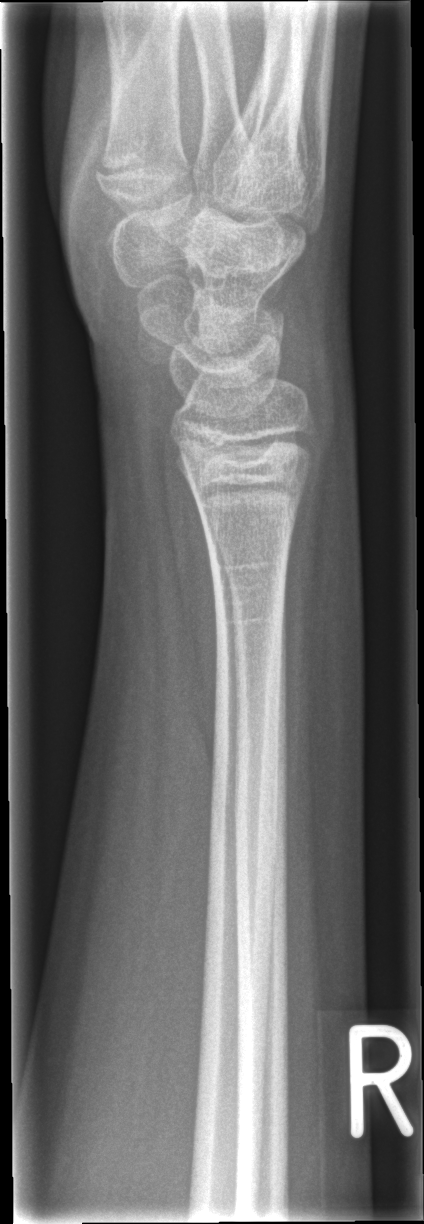 R wrist radiograph, lateral, age 11.7 y, female —
FINDINGS: No fracture labeled.